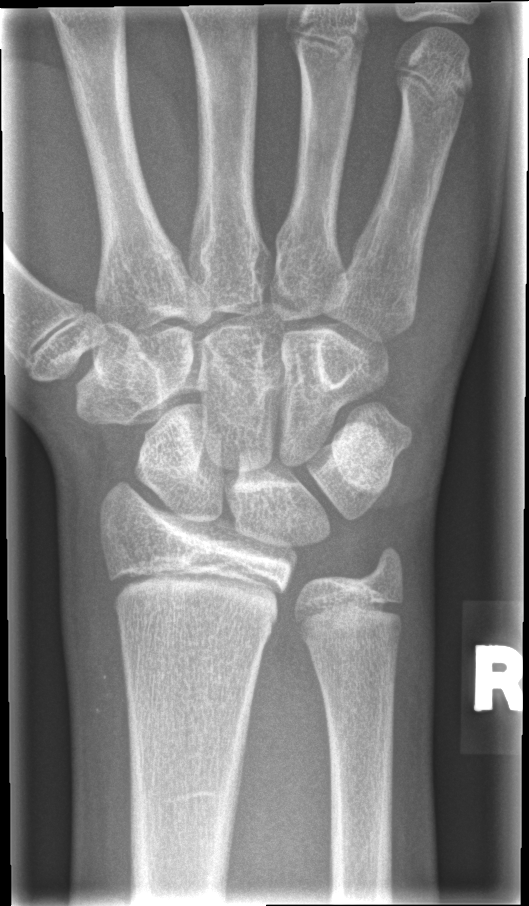
Right wrist plain radiograph of the wrist | frontal view | pediatric patient (female, age 12.3) | 529 x 906 px.
FINDINGS — Fx: none.